Right wrist XR · PA projection · girl, 2.8 yo.

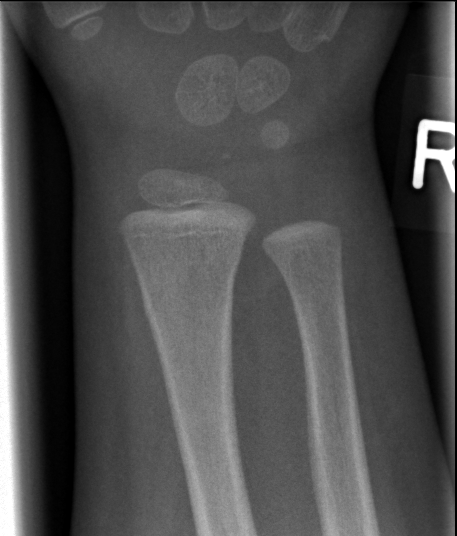
Bounding boxes in image-pixel xyxy. Fx identified at (left=127, top=243, right=243, bottom=323).